Rt pediatric wrist radiograph, lateral projection, image 61.1 mm wide —
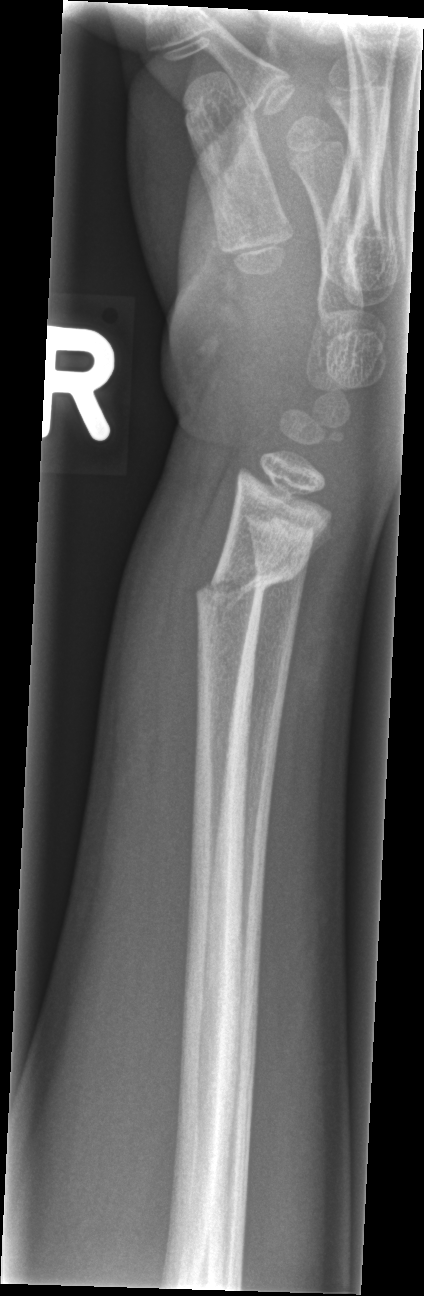
- Boxes as x1,y1,x2,y2 (top-left / bottom-right, pixel units).
- One Fx at [x1=190, y1=551, x2=313, y2=635].